Frontal · left wrist pediatric wrist radiograph · acquired on Siemens · image width 85.4 mm · 593x1084.

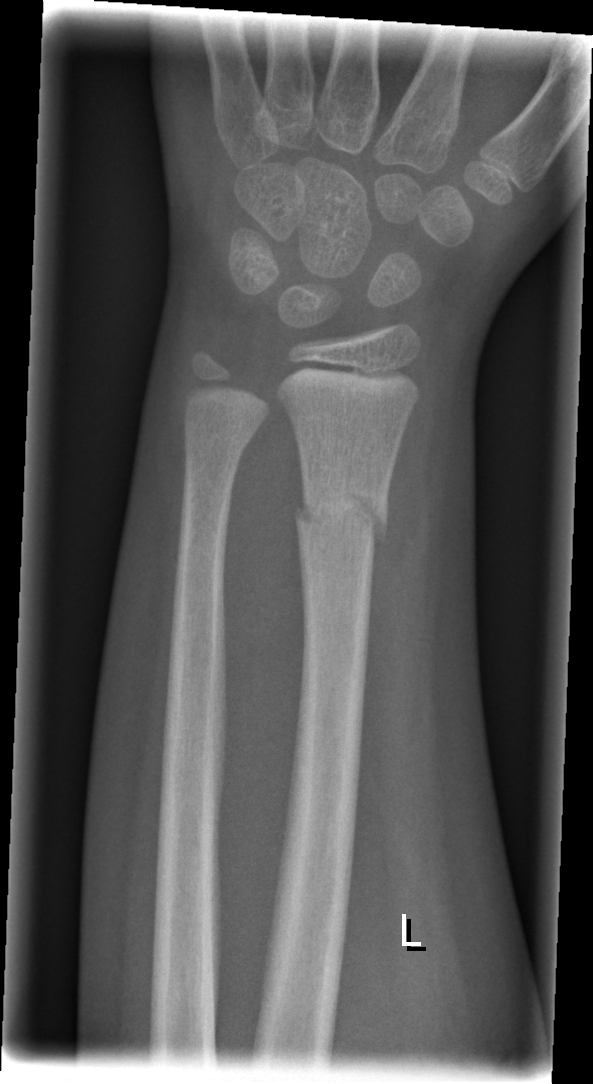

(coordinates are [x1, y1, x2, y2] in image pixels)
Fx = 2 @ (left=290, top=478, right=392, bottom=547), (left=179, top=415, right=257, bottom=457)
AO/OTA = 23r-M/3.1; 23u-M/2.1